Right wrist X-ray, lat, index exam:

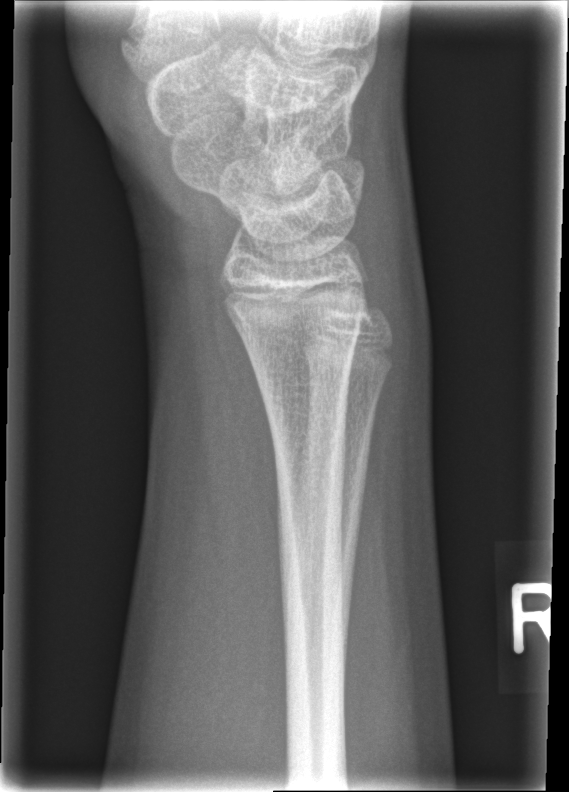 Fracture: none labeled.